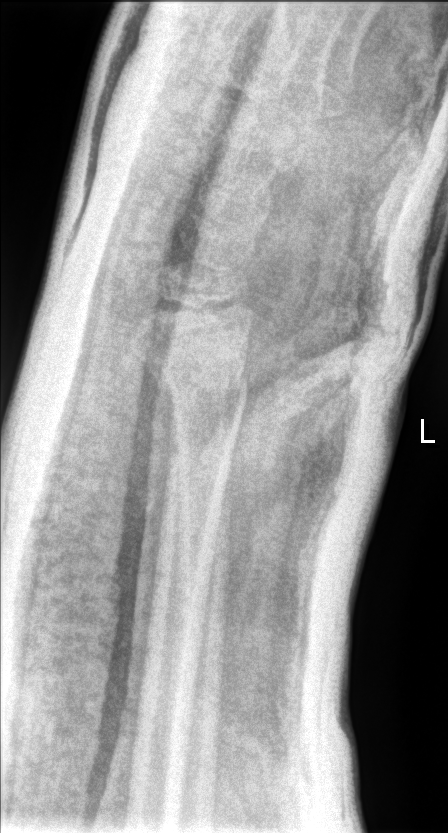
Lat projection | Lt wrist X-ray | follow-up study | in cast | 448 by 833 pixels.
FINDINGS — Fracture: bbox(147, 351, 251, 413). AO code 23-M/3.1; 23u-M/2.1.